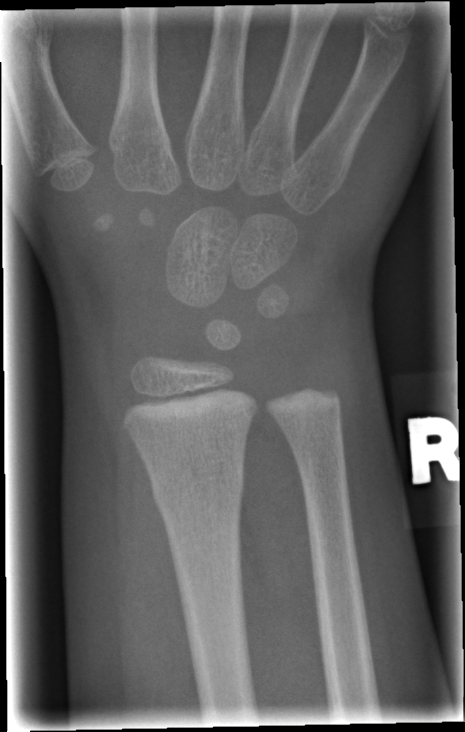

PA; right wrist pediatric wrist radiograph; girl, 5.7 yo; acquired on Siemens
One bone fracture at <149,460>-<246,515>.